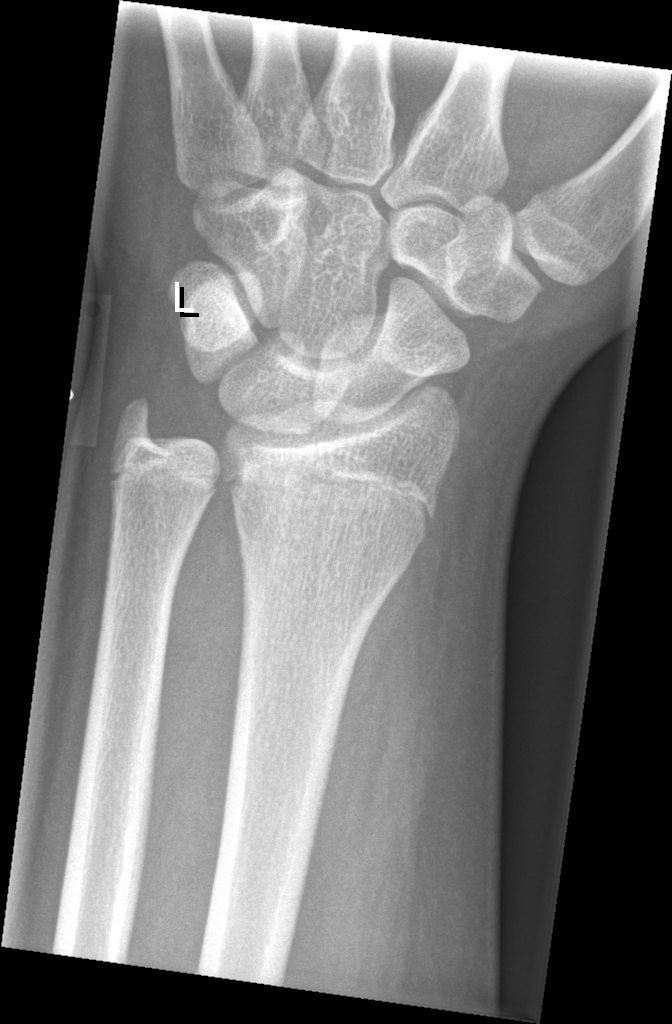

AP view, L plain radiograph of the wrist, age 16.8 y, male, initial study, 672 by 1024 pixels:
* Fracture classified AO/OTA 23r-M/2.1.
* Fracture present, but no bounding box because it is not clearly seen in this view.